Right wrist XR; lateral projection; age 15.4 y, boy; index exam; image 78.0 mm wide:
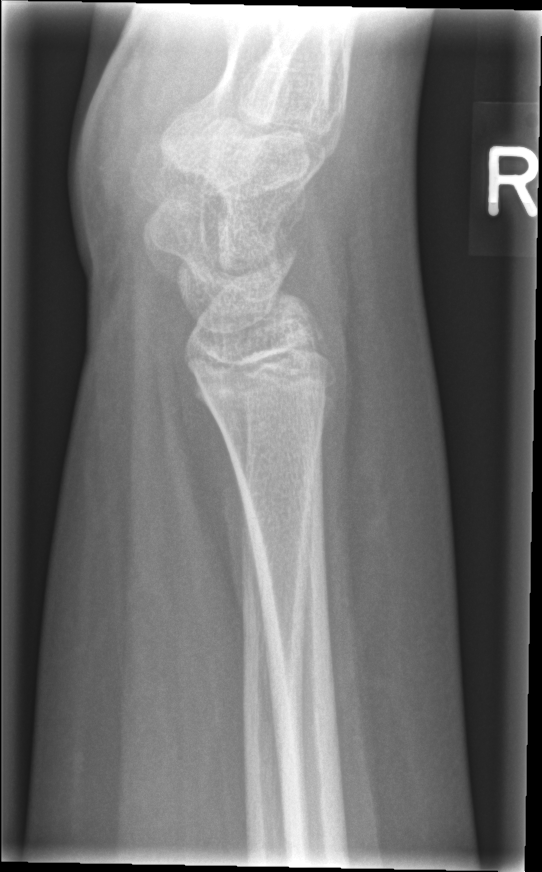 Fx: none.